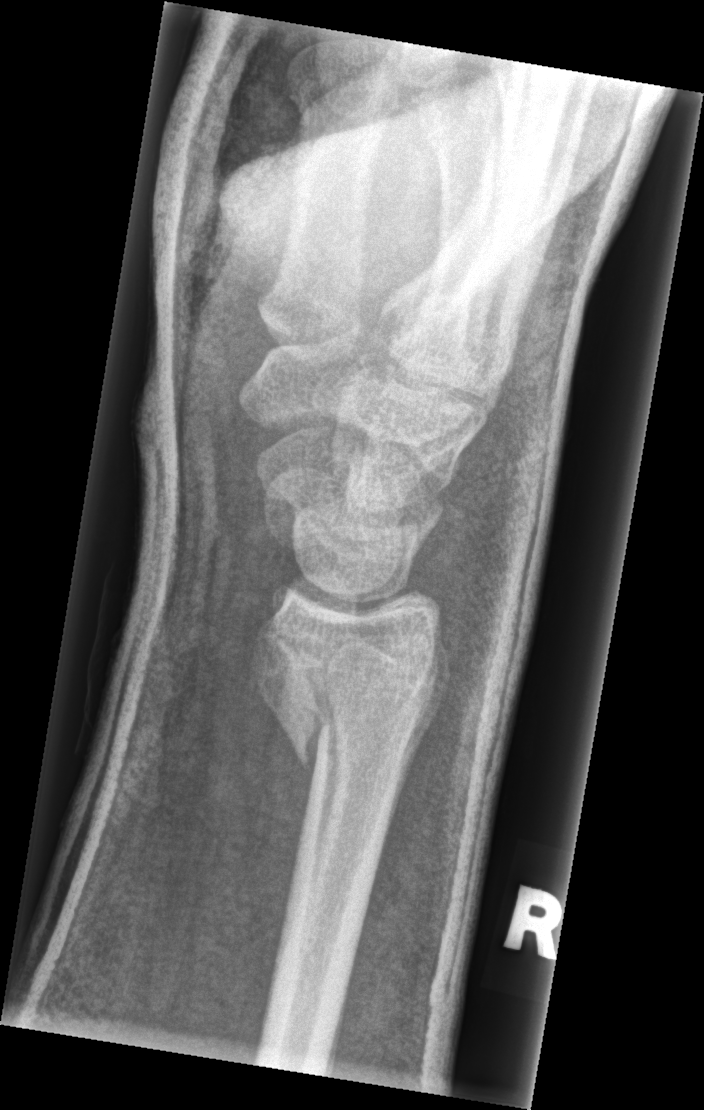 Rt wrist X-ray · lateral projection · age 16.5 y, boy · follow-up study
- Bone fracture — [x1=250, y1=619, x2=453, y2=766].
- Fracture classified AO/OTA 23r-M/3.1; 23u-E/7; 72B(b).